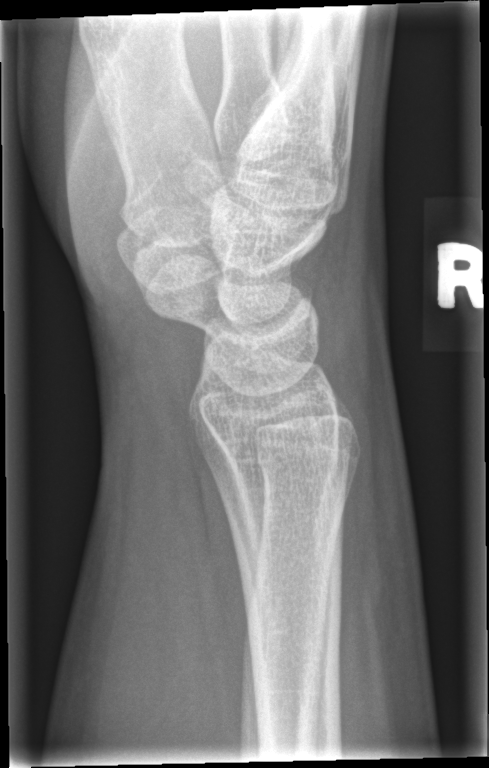 Lat · Rt wrist XR · pediatric patient (female, age 16.9) · initial study.
Fx = none labeled